Lt wrist XR; lateral view; age 14.1 y, male; detector: Siemens —
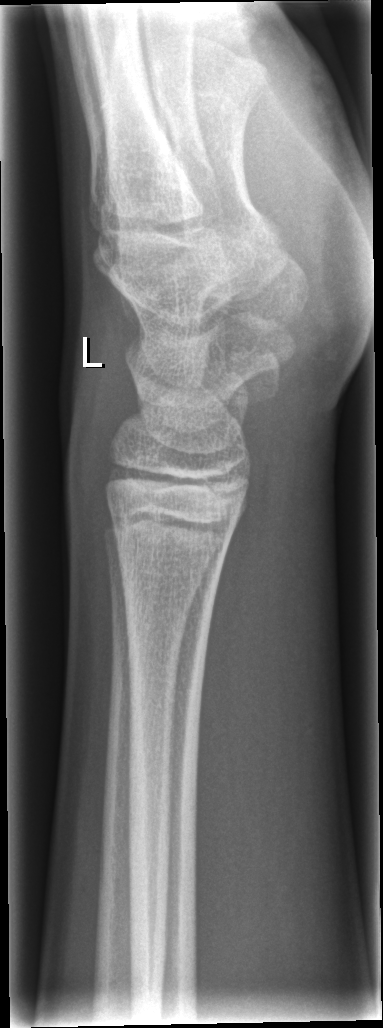

- Fracture: none labeled.